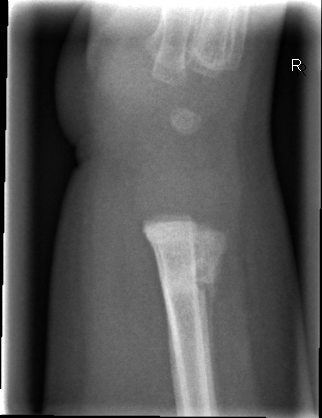

R plain radiograph of the wrist · lateral view · follow-up
One periosteal new bone at [x1=204, y1=277, x2=221, y2=414]. One Fx at [x1=158, y1=250, x2=226, y2=298]. Fracture classified AO/OTA 23r-M/2.1.